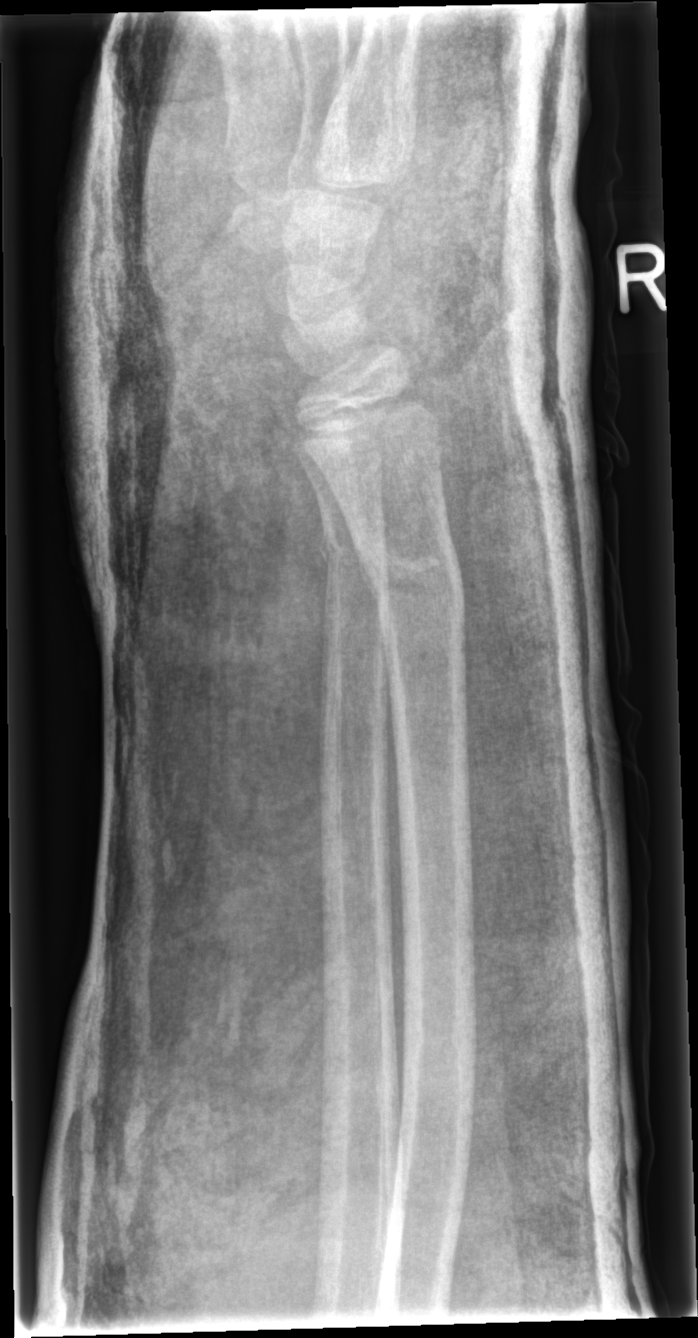
Lateral | Rt wrist XR | cast present —
AO/OTA classification: 23-M/2.1. Bone fracture identified at (356, 545, 469, 610) (315, 527, 393, 576).